L wrist plain film, lateral projection, cast present, image 85.8 mm wide.

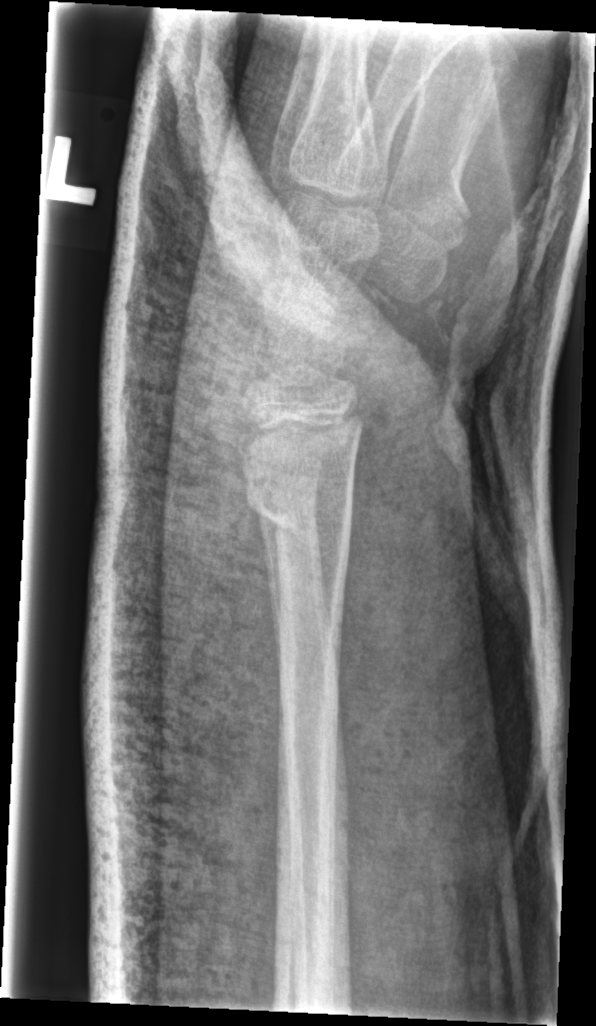

Fx: (243, 472, 360, 576).